Rt wrist radiograph; lat view; age 13.3 y, female; index exam; 106.4 mm image width.
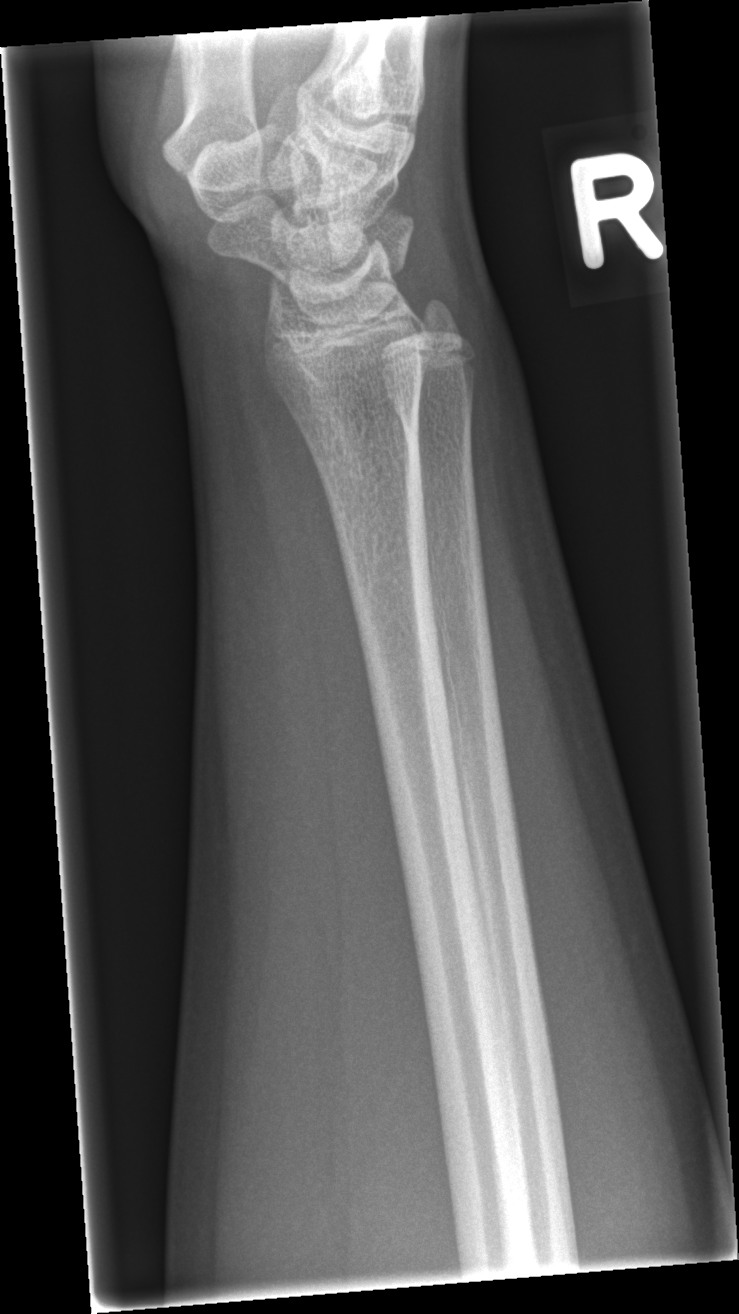 * Fx: none.